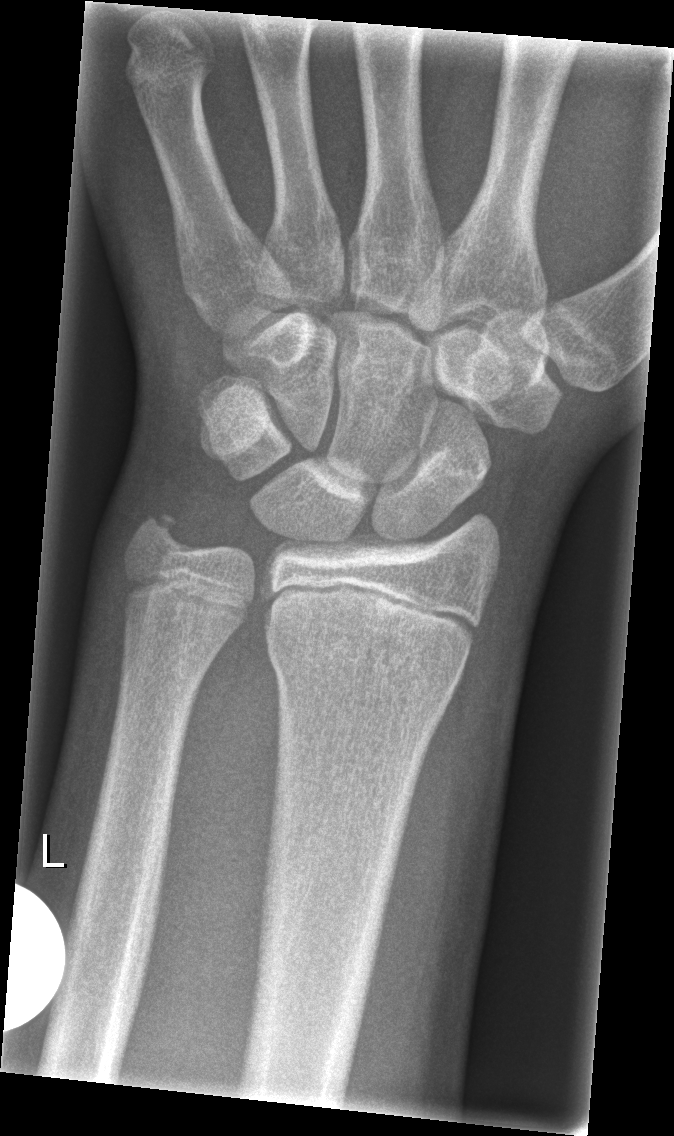
Left wrist radiograph; PA/AP; 14.1y M; acquired on Siemens
FINDINGS: Bone fracture: <259,617>-<470,710>; <125,506>-<194,563>.